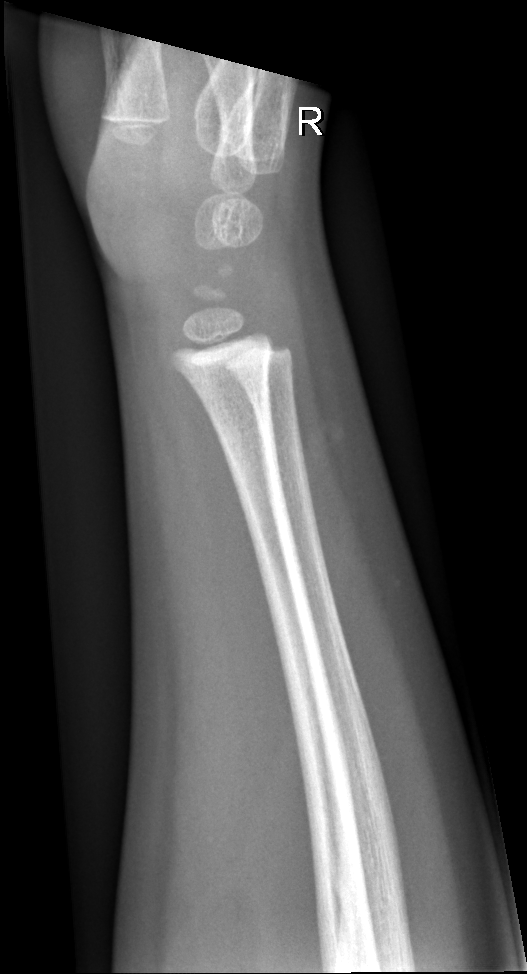
Right wrist X-ray · lateral projection · age 3 y, girl
fracture = none labeled